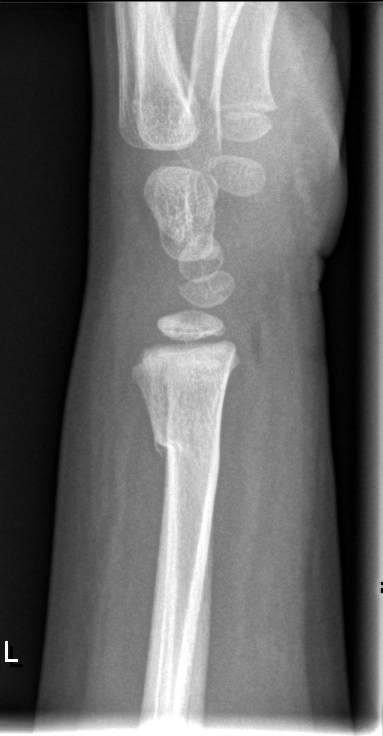 Lateral view, left plain radiograph of the wrist, presentation radiograph, 383x736.
  # boxes as x1,y1,x2,y2 (top-left / bottom-right, pixel units)
  fracture: 1 @ (left=151, top=418, right=223, bottom=473)